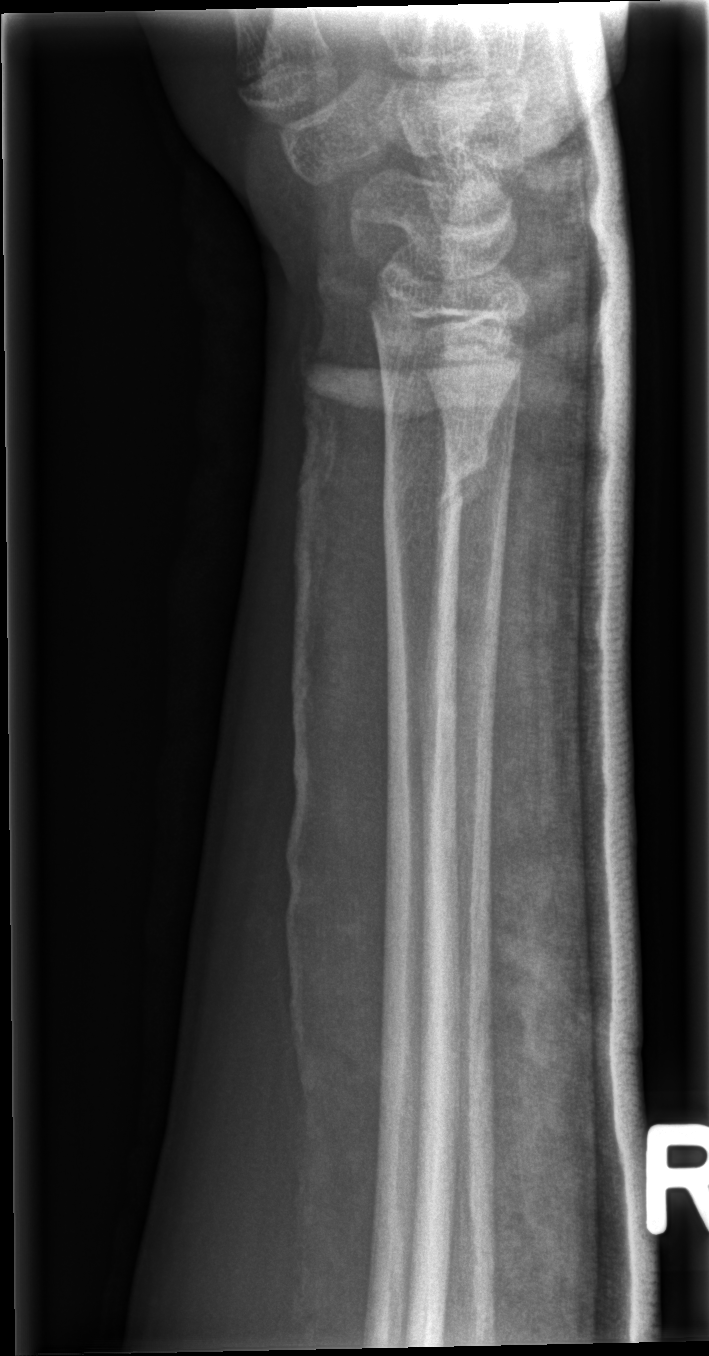

Lat | Rt pediatric wrist radiograph | pediatric patient (boy, age 13.8) | in cast.
Coordinates are [x1, y1, x2, y2] in image pixels.
Fracture classified AO/OTA 23-M/2.1.
One bone fracture at [372, 431, 496, 528].